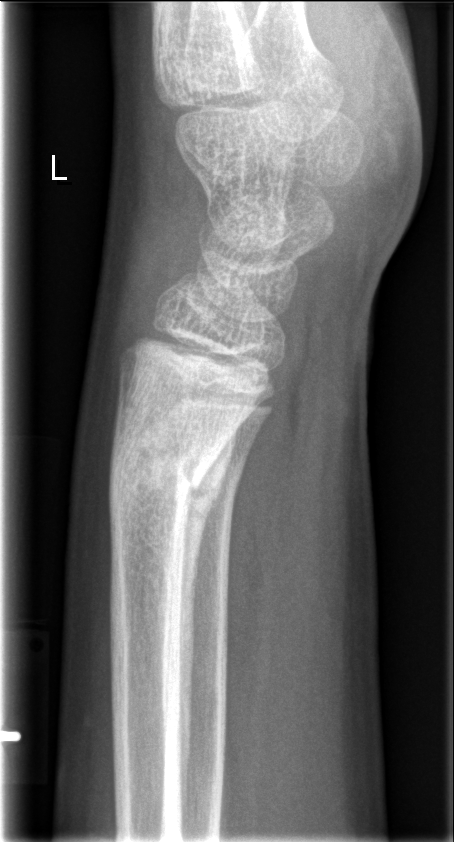
Lat view; Lt pediatric wrist radiograph; male, 10.7 yo:
{"osteopenia": "present", "fracture": "1 @ [x1=102, y1=440, x2=223, y2=520]", "periostealreaction": "1 @ [x1=177, y1=426, x2=234, y2=808]", "ao": "23-M/2.1"}